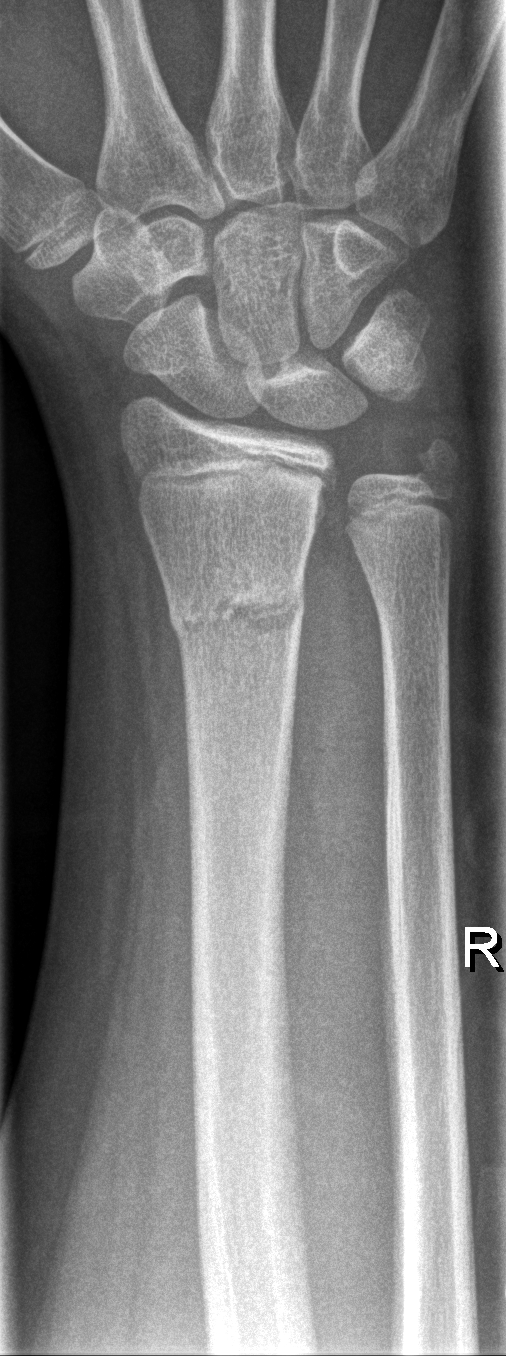 Right wrist plain film, posteroanterior, age 12 y, boy, presentation radiograph
- Bounding boxes in image-pixel xyxy.
- AO/OTA classification: 23r-M/3.1; 23u-E/7.
- Fracture identified at [166, 561, 309, 661], [406, 434, 464, 504].